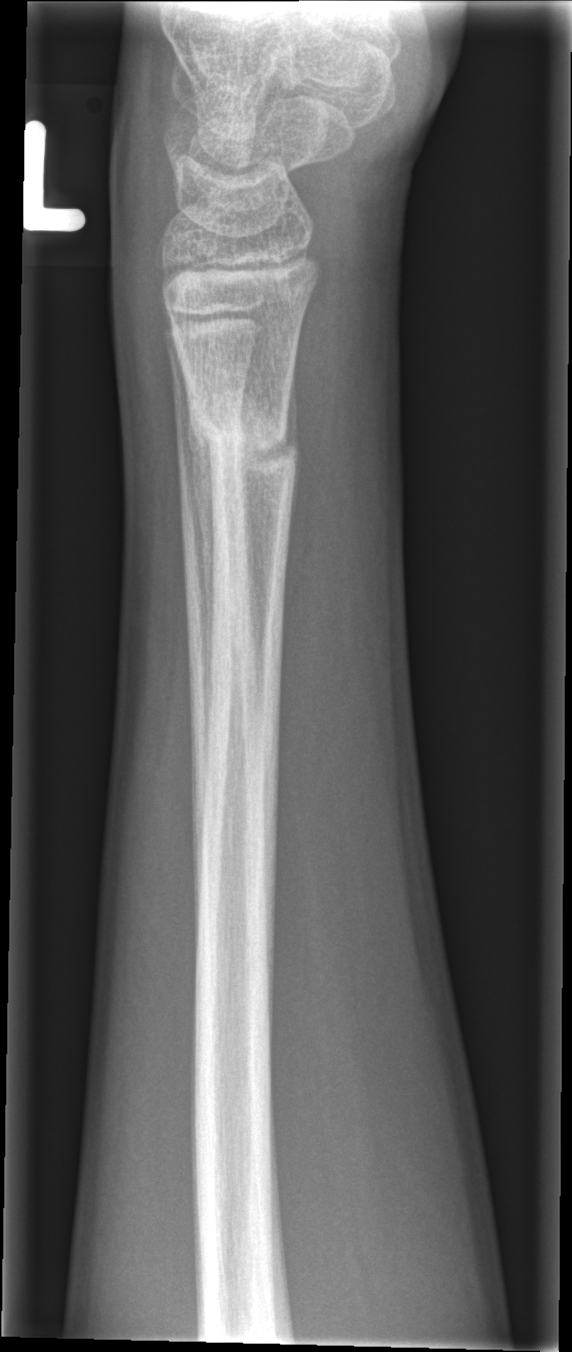 L wrist XR, lat.
periosteal reaction = 2 @ (left=189, top=410, right=219, bottom=717) (left=280, top=361, right=299, bottom=515)
fracture = 1 @ (left=184, top=391, right=301, bottom=495)
osteopenia = present